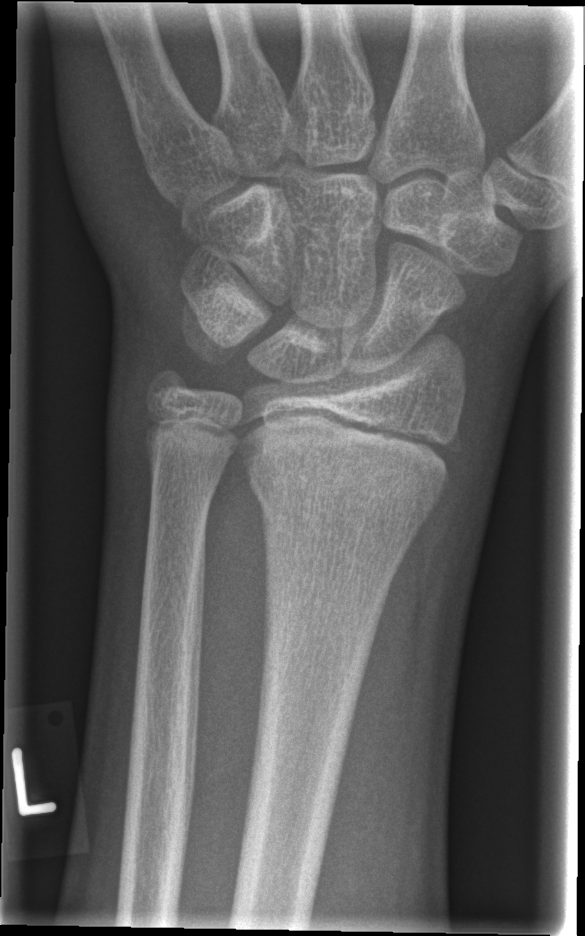
AP projection | Lt wrist radiograph | boy, 14 yo | detector: Siemens | image size 585x936.
• AO code 23r-M/2.1.
• Bone fracture identified at (left=239, top=422, right=451, bottom=528).